R plain radiograph of the wrist; posteroanterior projection; follow-up study; 670 by 1216 pixels — 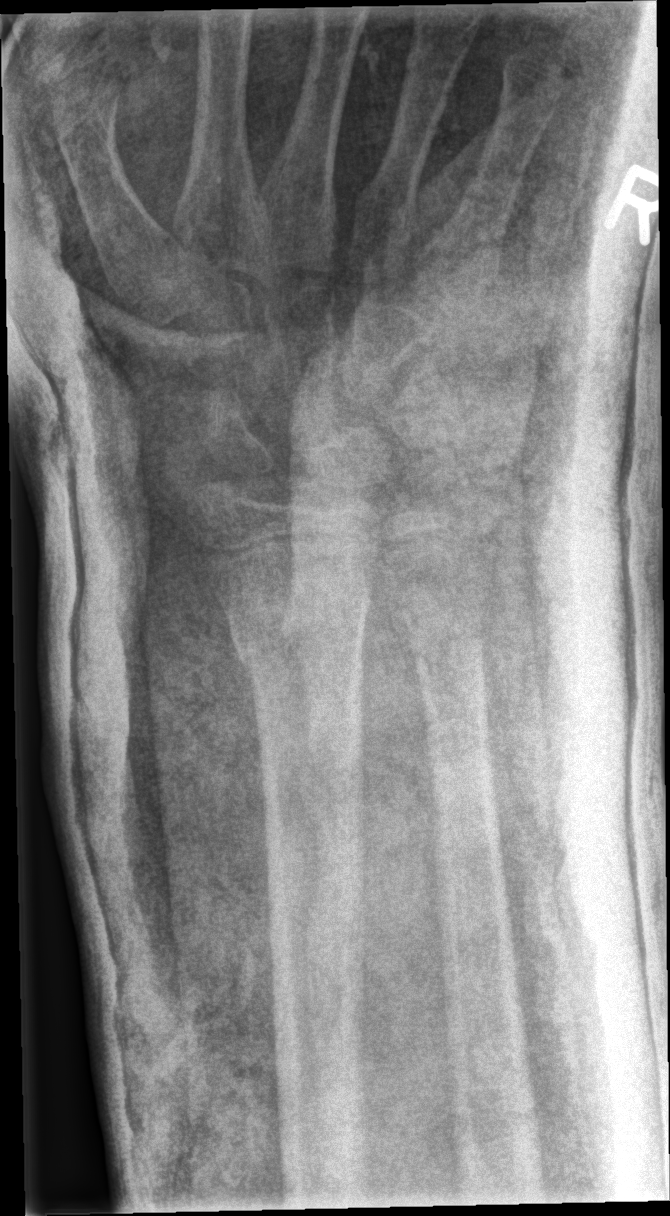 AO code 23r-M/3.1; 23u-E/7.
Bone fracture — (227, 571, 372, 678).